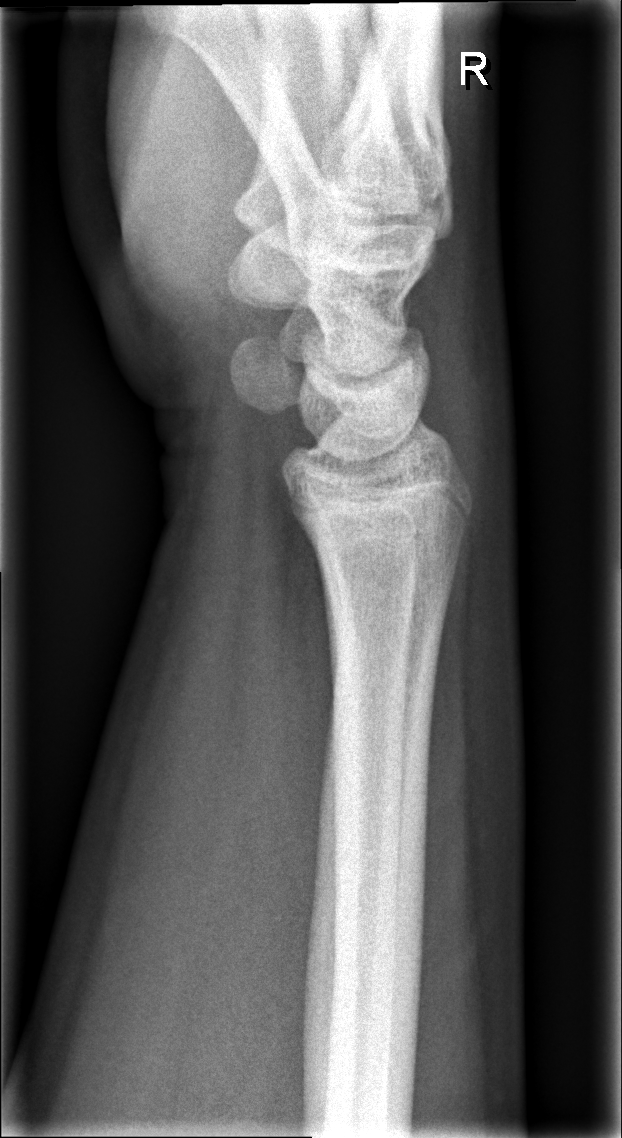
Lateral projection, R wrist X-ray —
Q: Locate any fractures.
A: No Fx annotated